Frontal projection · R pediatric wrist radiograph · in cast · detector: Siemens —

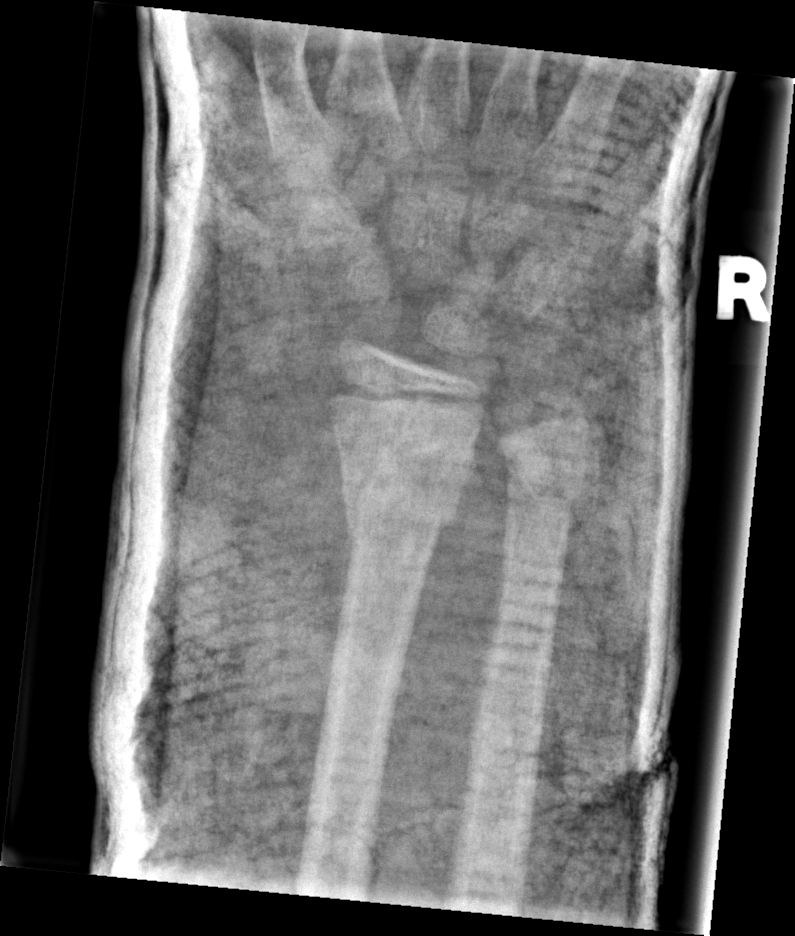
AO/OTA classification: 23-M/3.1. Fx: (left=331, top=422, right=478, bottom=547); (left=498, top=458, right=590, bottom=519).